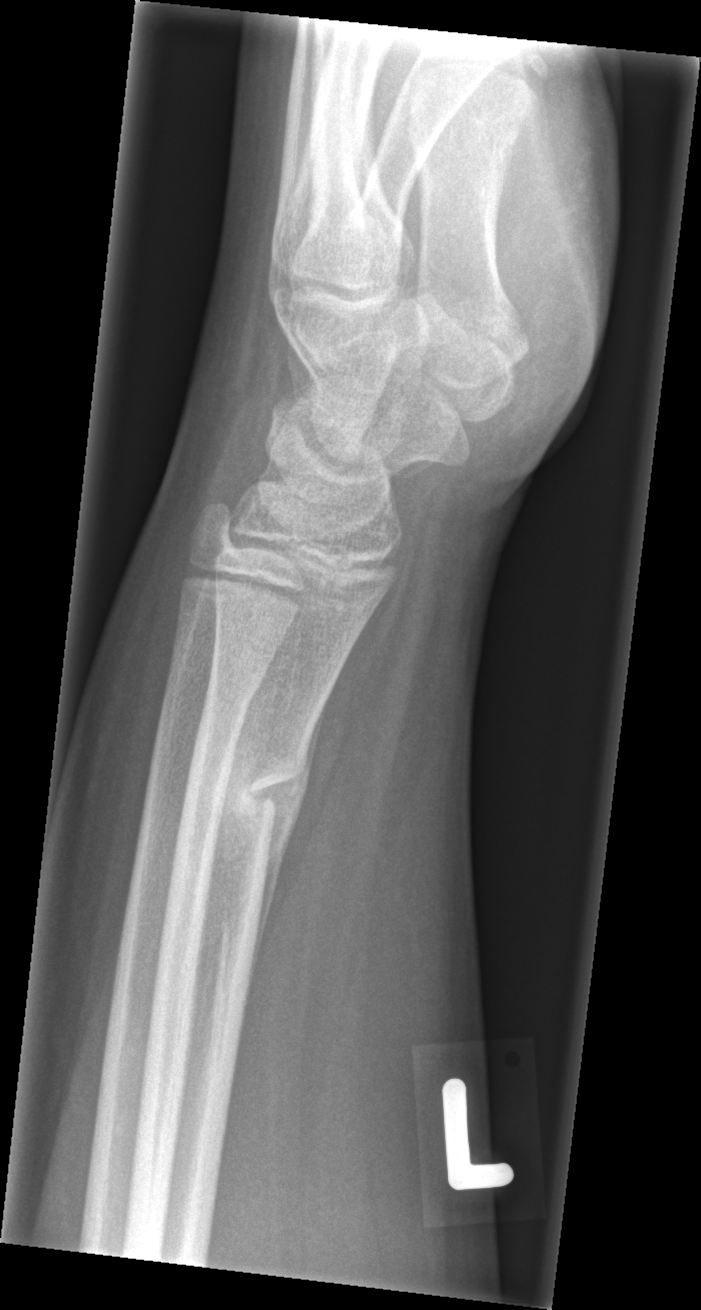
Lateral view; left wrist X-ray; boy, 13.1 yo
(coordinates are [x1, y1, x2, y2] in image pixels)
Periosteal reaction: 1 @ 245 686 332 1006
AO code: 23r-M/3.1; 23u-M/2.1
Bone fracture: 1 @ 178 736 313 850